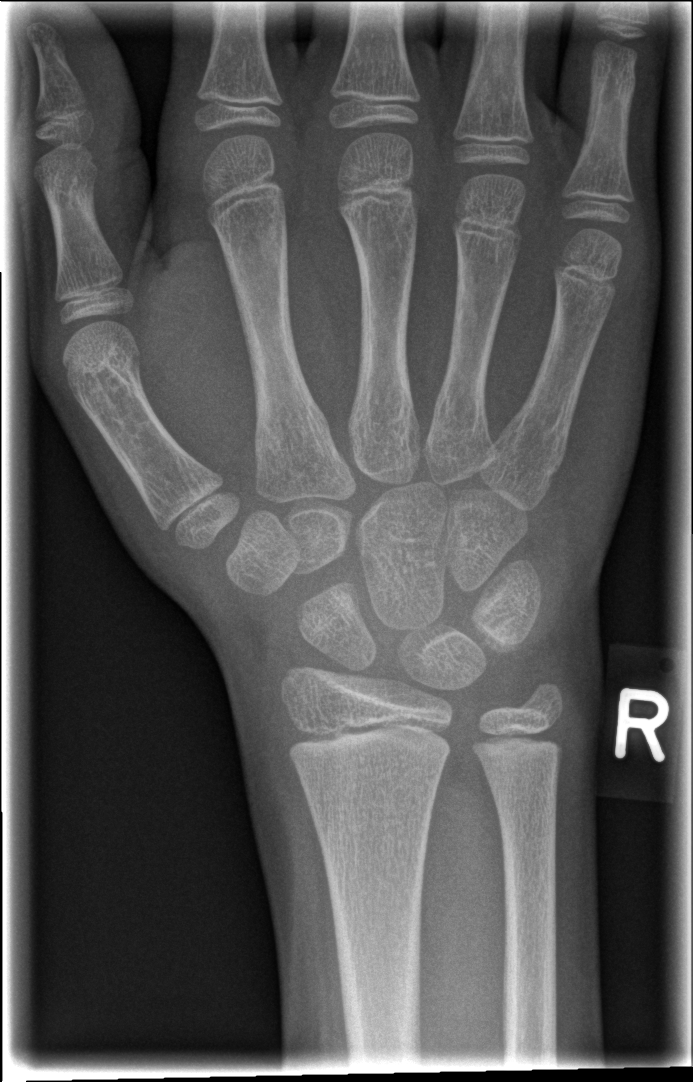
PA/AP projection, right wrist XR, index exam.
No fracture labeled.